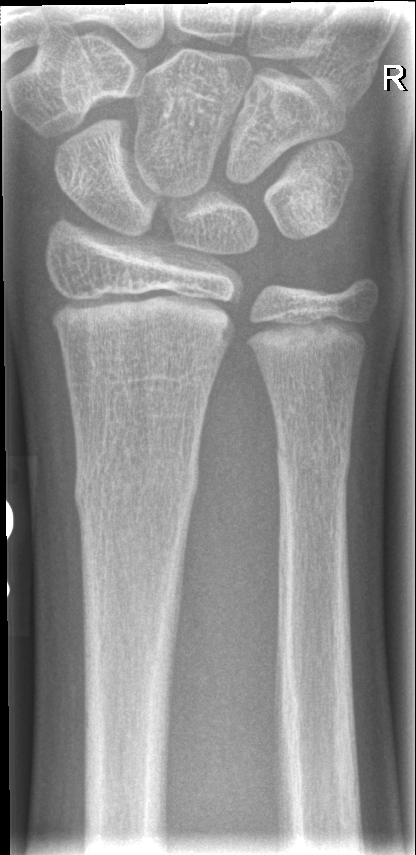

PA projection, right wrist XR, pediatric patient (boy, age 11.9), 416 x 855 px
{
  "ao": "23-M/2.1",
  "fracture": "2 @ 71,454,203,519\n  272,438,355,478"
}